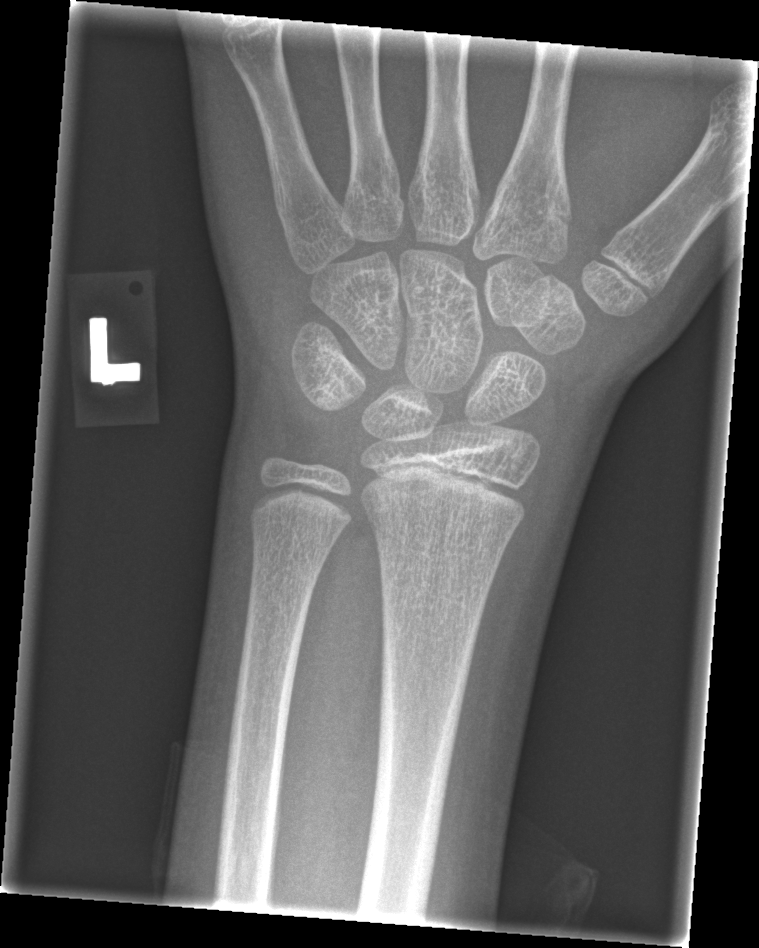

PA/AP projection, Lt plain radiograph of the wrist, 10.8-year-old female
No fracture bounding box.